PA/AP projection | Rt wrist radiograph | 10.1y M.

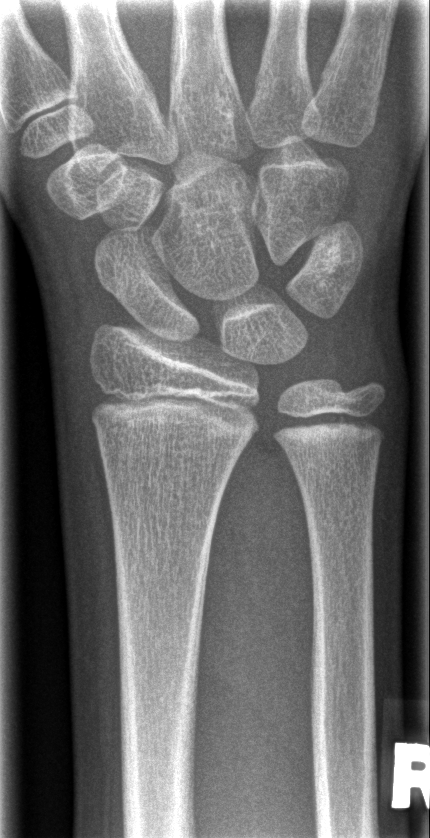 Q: Fracture present?
A: No fracture annotation